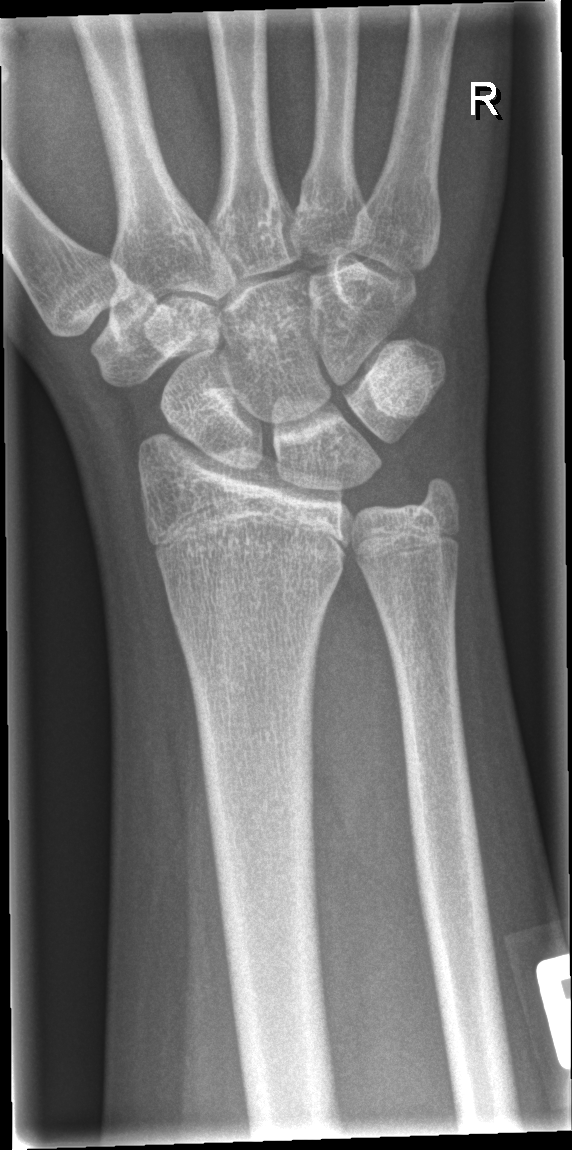

Right wrist XR; frontal; acquired on Siemens —
No fracture bounding box.